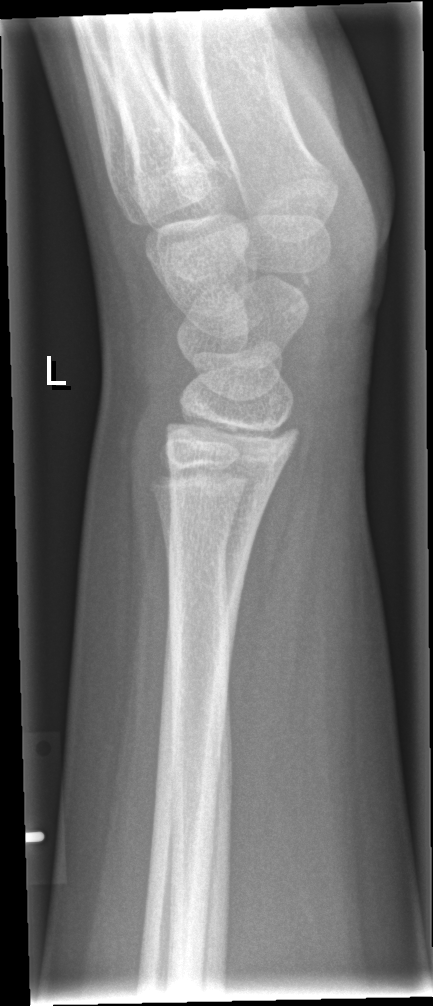 Lt wrist plain film, lat, index exam.
FINDINGS — Fx: none.